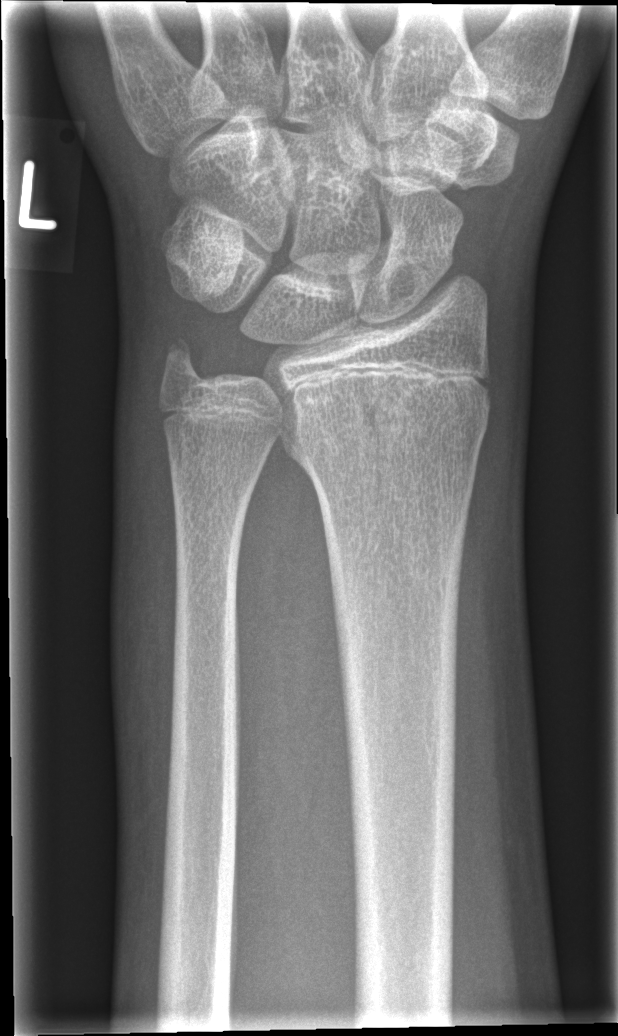 Lt plain radiograph of the wrist, posteroanterior view, 15.7y F, presentation radiograph:
(coordinates are [x1, y1, x2, y2] in image pixels)
Q: What is the AO/OTA classification?
A: Fracture classified AO/OTA 23r-M/2.1; 23u-E/7
Q: Any fracture seen?
A: Bone fractures — [x1=285, y1=372, x2=498, y2=470] [x1=151, y1=332, x2=213, y2=390]